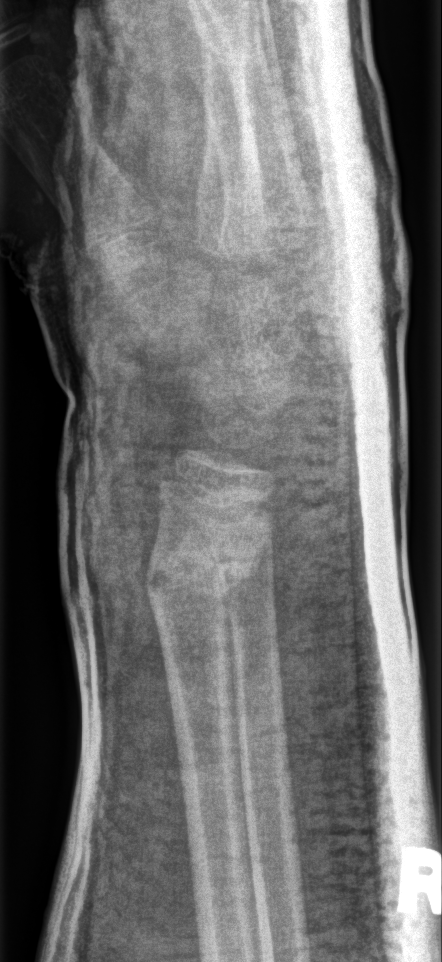

Lat view | R wrist XR | 442 by 962 pixels
FINDINGS — (bounding boxes in image-pixel xyxy) AO/OTA classification: 23r-M/3.1. Fracture — [x1=141, y1=520, x2=274, y2=615].